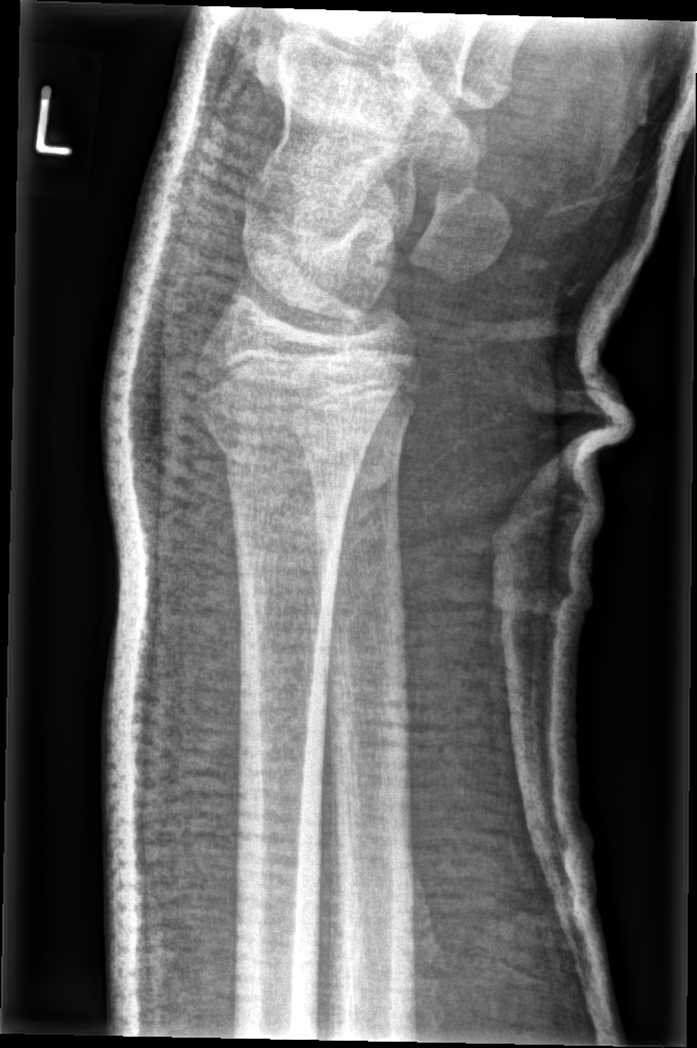

L wrist XR | lateral | 14.6y M | cast in situ | 697 by 1048 pixels:
AO code 23r-M/3.1; 23u-E/7.
Bone fracture: [196, 385, 374, 486].